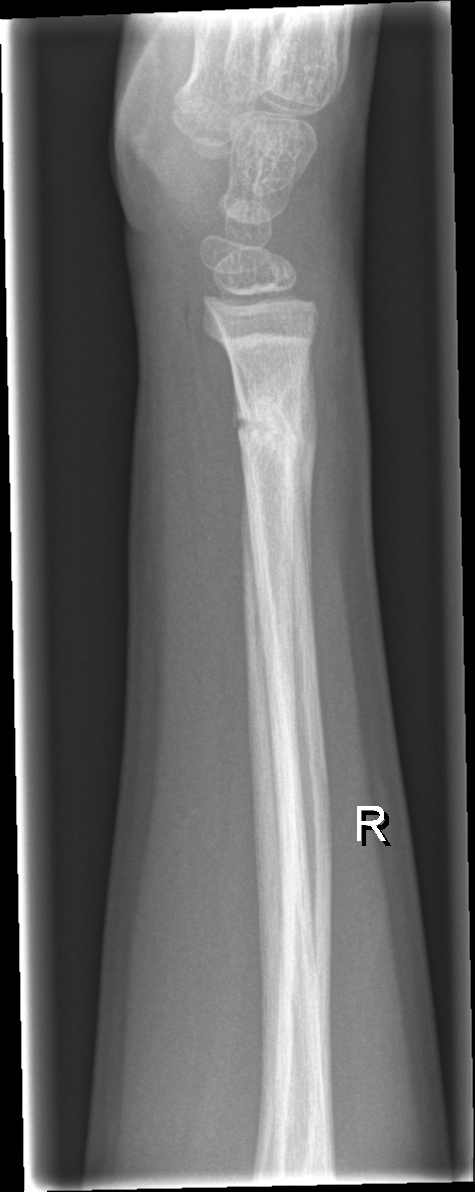
Lateral view, right wrist XR, male, 7.1 yo, detector: Siemens.
osteopenia: present
ao: 23-M/3.1
fracture: 1 @ bbox(225, 374, 316, 469)